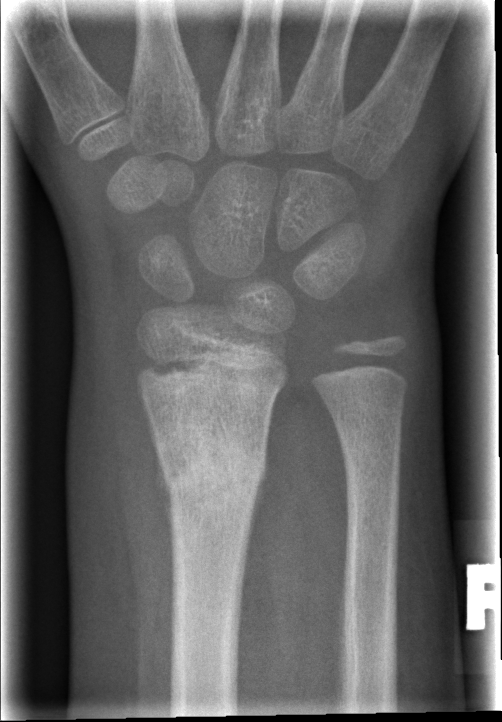
R wrist XR; PA projection.
FINDINGS — AO/OTA classification: 23r-M/2.1. Periosteal thickening: [154, 441, 174, 559]. Fx: [149, 426, 268, 512].